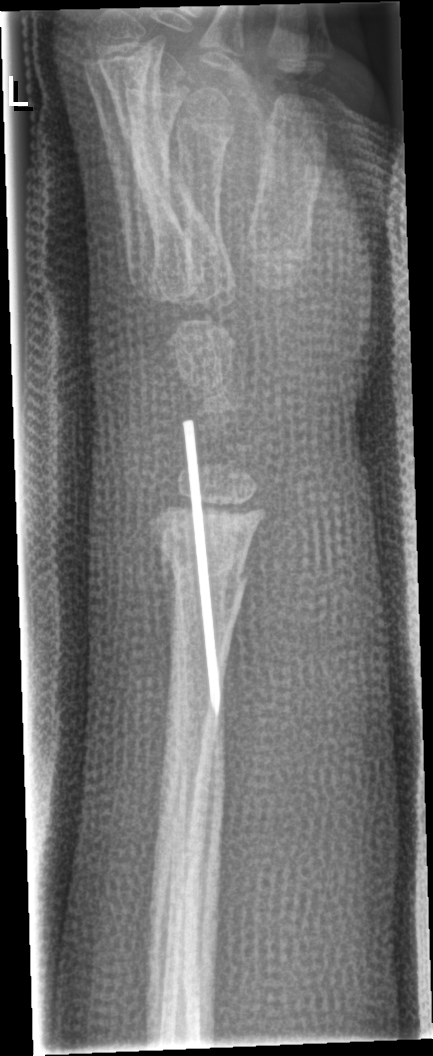

Lateral view, left wrist plain film, pediatric patient (male, age 5.8), cast present.
* Metallic hardware — (left=181, top=415, right=223, bottom=723).
* Fracture classified AO/OTA 23r-M/3.1; 23u-M/2.1.
* Bone fracture identified at (left=156, top=538, right=251, bottom=596).